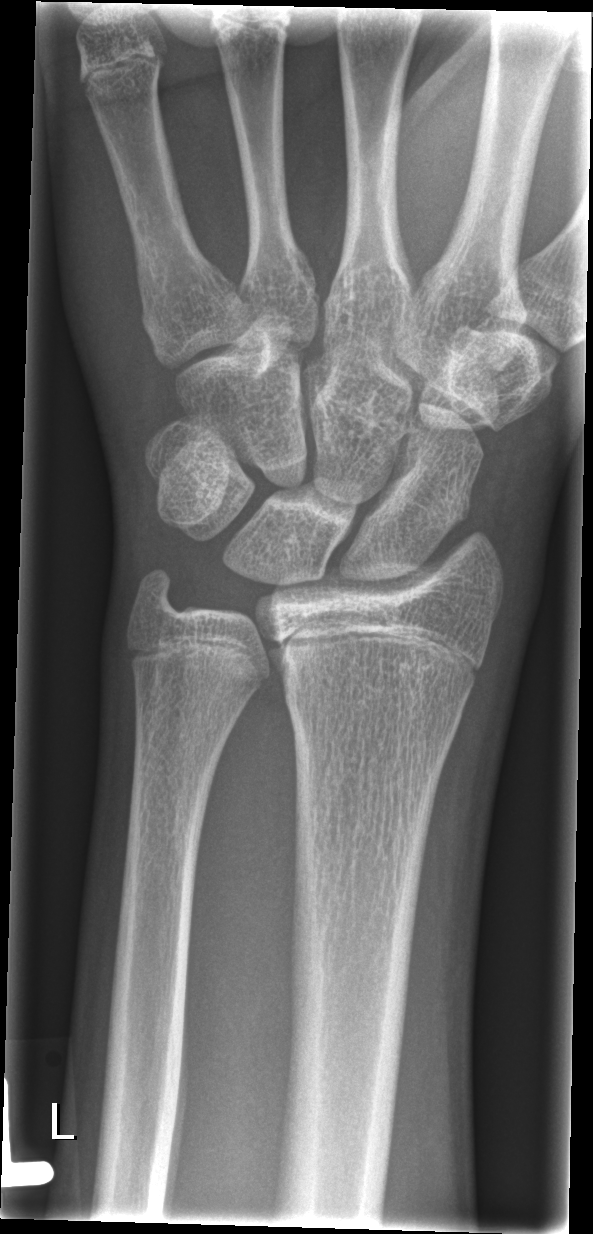

Lt wrist XR; frontal; boy, 15.8 yo; index exam; 593 x 1234 px —
No fracture labeled.